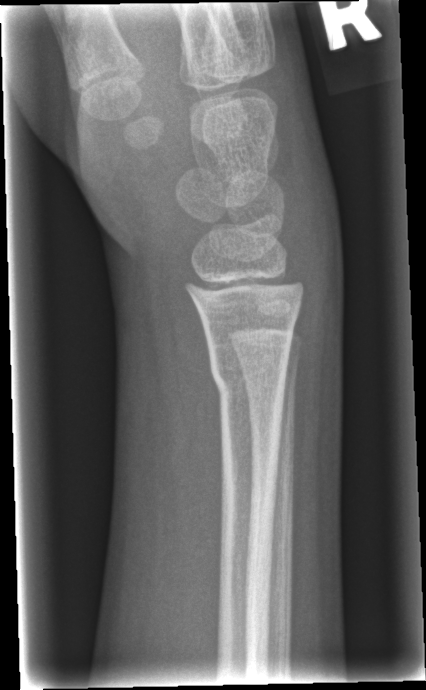

Lateral projection, right wrist plain radiograph of the wrist, age 6.9 y, boy, index exam, 426 x 690 px —
FINDINGS — Fracture identified at (left=207, top=352, right=289, bottom=402). AO/OTA classification: 23r-M/2.1.